Lat projection; left wrist X-ray; initial study; detector: Siemens:

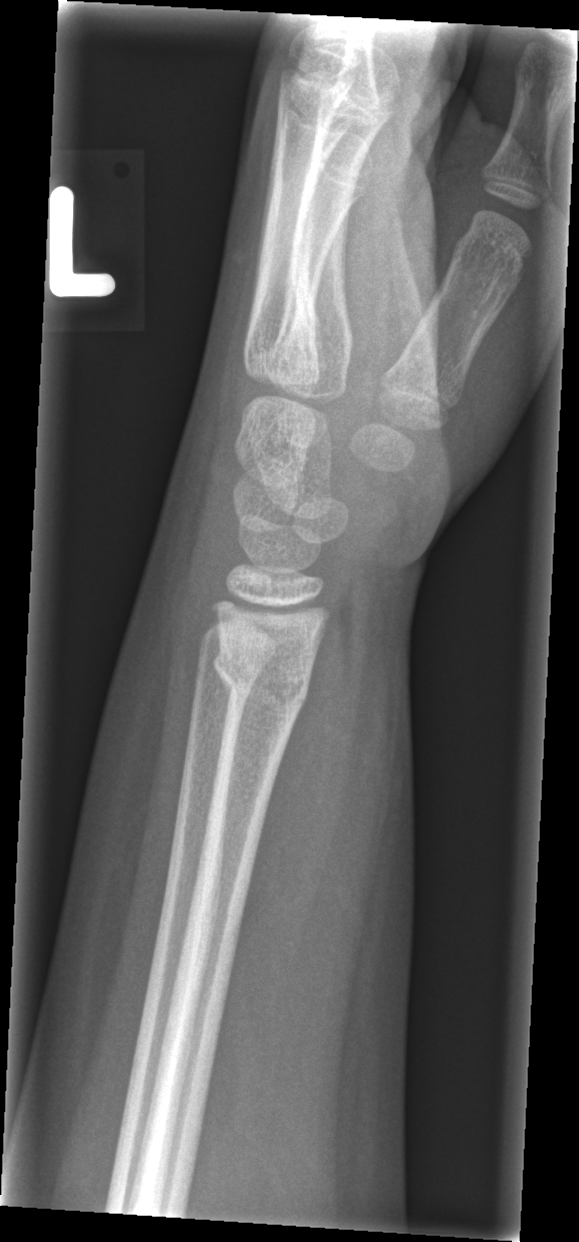 Positive pronator fat-pad sign identified at 232 620 348 950. Fracture: 210 641 317 730. AO/OTA classification: 23r-M/3.1.